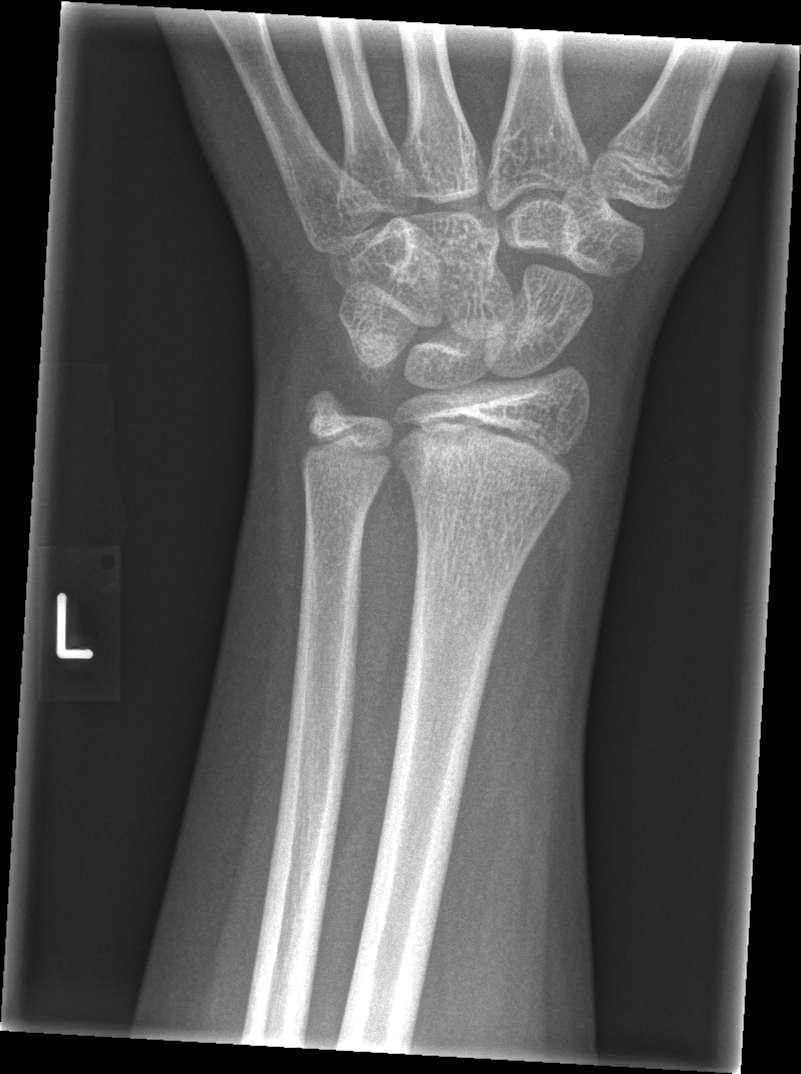

PA/AP, left pediatric wrist radiograph, initial study
FINDINGS: AO/OTA classification: 23r-M/2.1. Fx present but not clearly seen in this view.